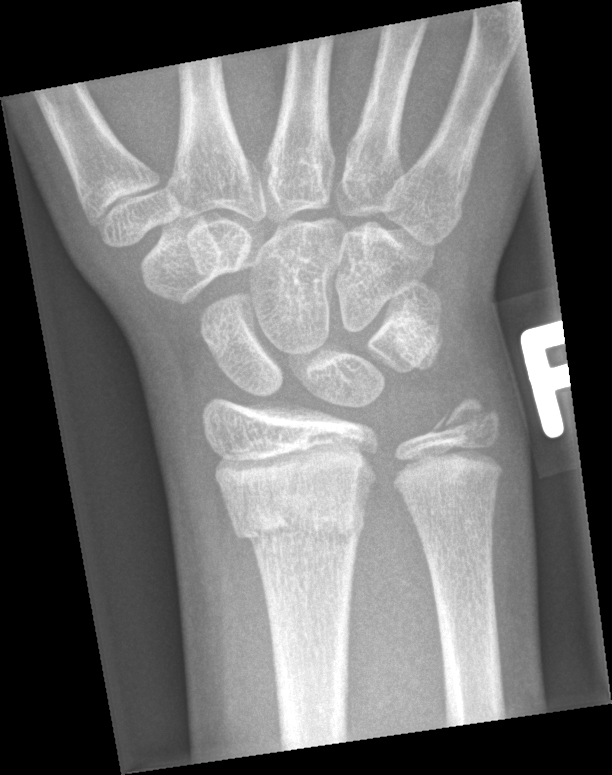
PA/AP projection, right wrist X-ray, Siemens:
Findings: (bounding boxes in image-pixel xyxy) AO code 23r-M/3.1; 23u-E/7. Two Fx at [x1=219, y1=484, x2=379, y2=549], [x1=427, y1=390, x2=503, y2=448].